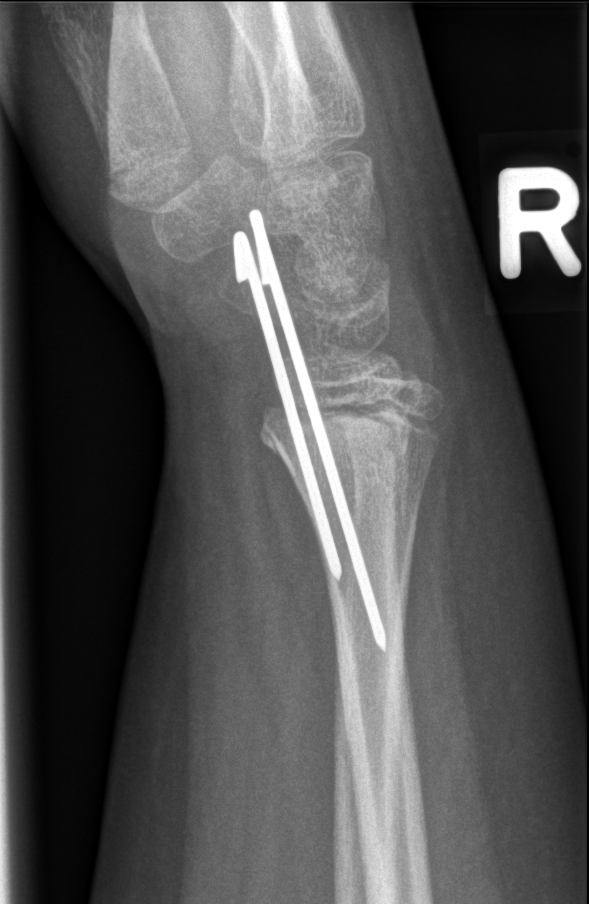
Rt plain radiograph of the wrist, lateral view:
Reduced bone mineral density.
Fx: bbox(253, 389, 445, 485).
Fracture classified AO/OTA 23r-E/2.1.
One hardware at bbox(232, 206, 387, 652).